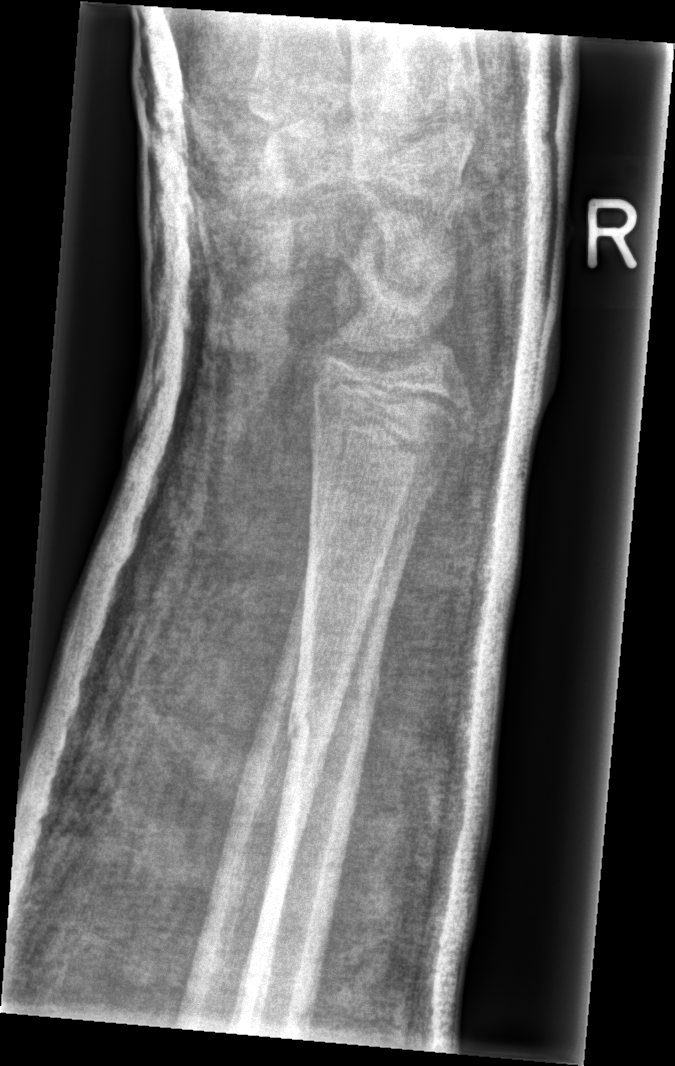

Lat projection, right wrist XR, follow-up, cast in situ —
Bone fracture: 281 674 387 750
AO/OTA: 22r-D/4.1; 23u-E/7